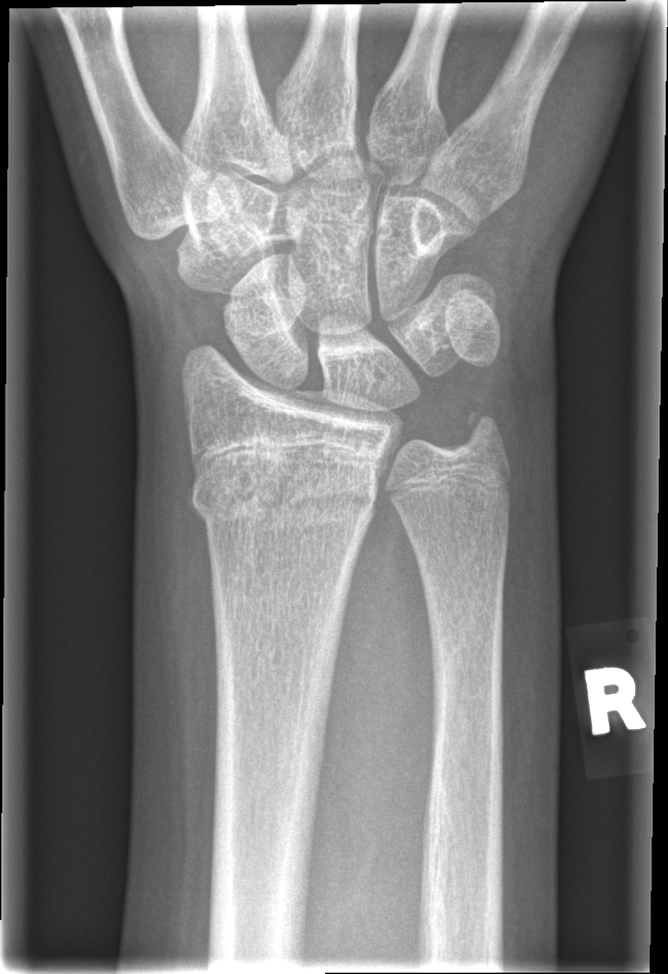 Right wrist pediatric wrist radiograph · frontal view · 15-year-old female —
Pixel coordinates, top-left origin, xyxy. AO code 23r-M/3.1; 23u-E/7. Two Fx at (188, 455, 382, 542), (454, 404, 511, 462).